PA/AP view | R wrist radiograph | 657 by 982 pixels:

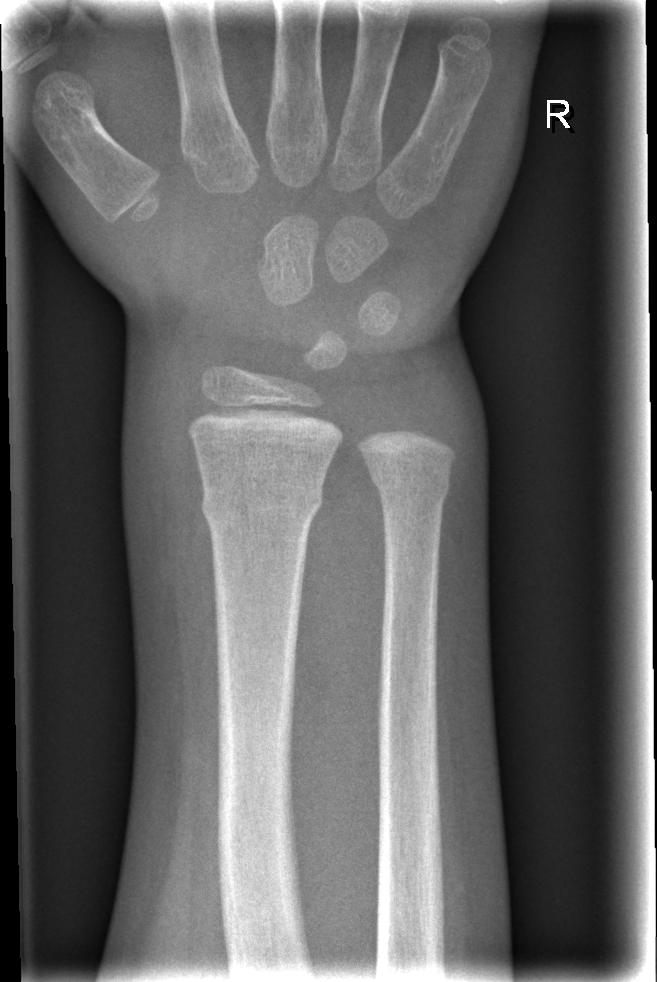 Q: Fracture present?
A: Fractures — (left=198, top=478, right=325, bottom=530), (left=368, top=463, right=452, bottom=513)
Q: What is the AO/OTA classification?
A: Fracture classified AO/OTA 23-M/2.1